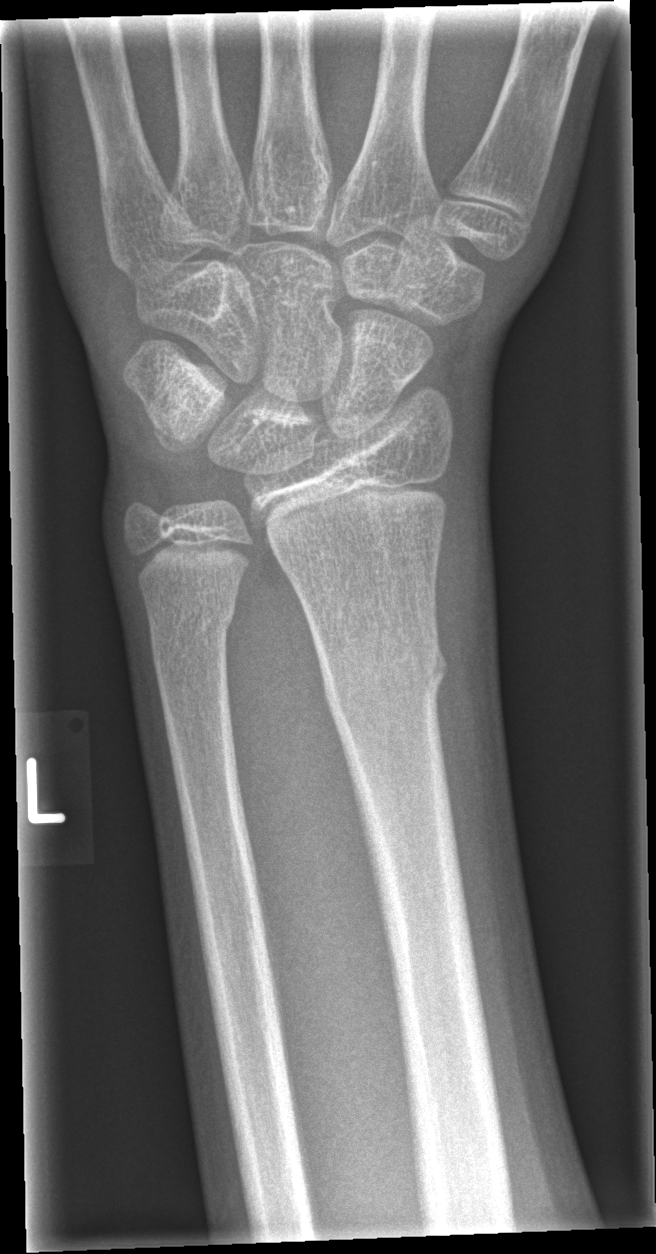 PA/AP, L plain radiograph of the wrist, pediatric patient (boy, age 13.8), detector: Siemens, 656 by 1254 pixels
AO code 23-M/2.1. Fx identified at (315, 622, 449, 719), (145, 589, 238, 667).